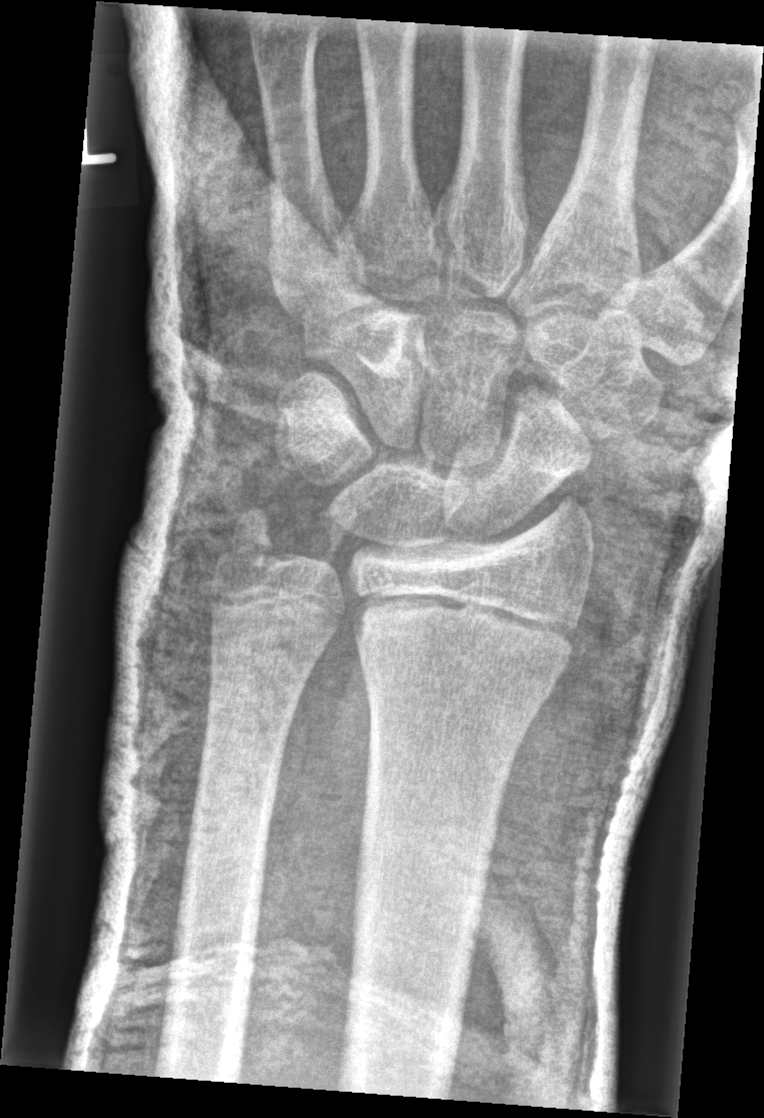

Lt wrist X-ray, AP, imaged through cast, 764 x 1118 px:
(coordinates are [x1, y1, x2, y2] in image pixels)
Fracture = <221,504>-<284,578>
AO/OTA = 23r-E/2.1; 23u-E/7